Lt wrist XR; lateral; follow-up study; cast in situ; 638 by 1317 pixels. 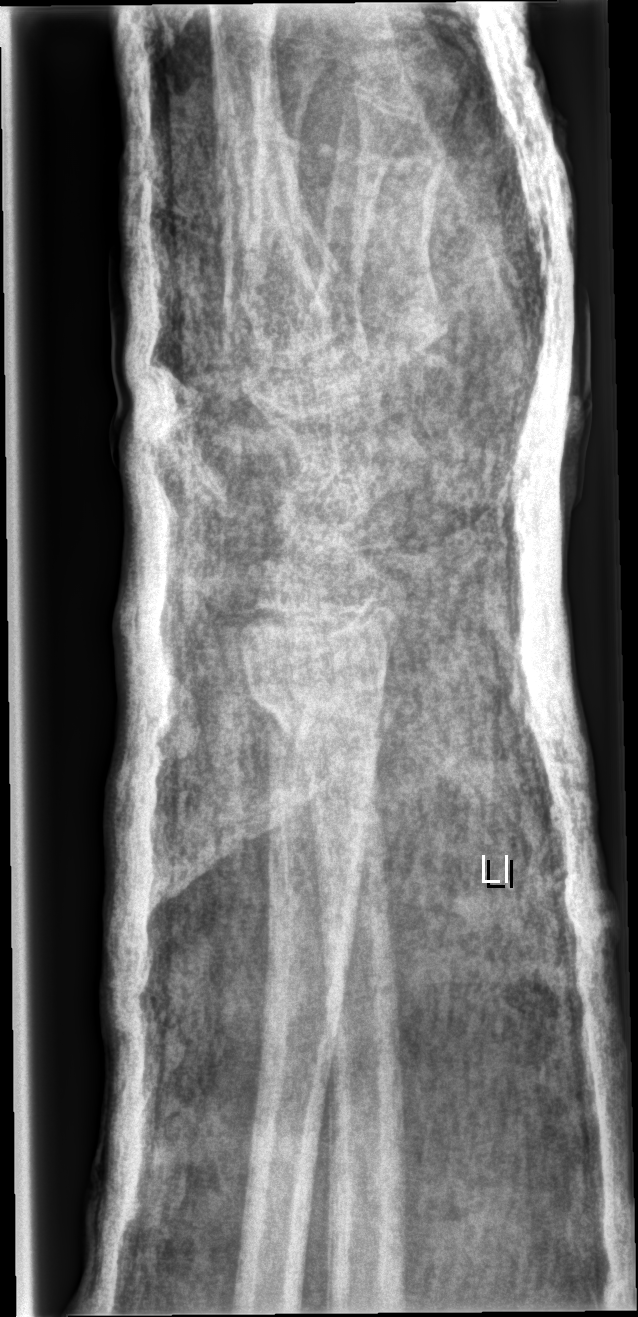

FINDINGS — Fx — (left=241, top=664, right=393, bottom=775).